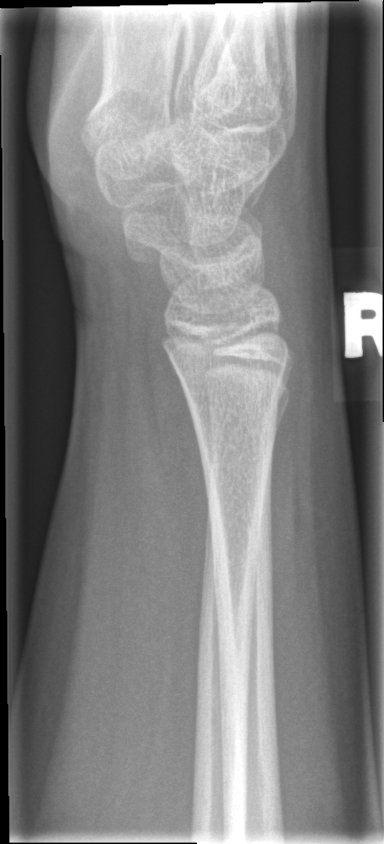

R wrist XR; lat view.
• Coordinates are [x1, y1, x2, y2] in image pixels.
• AO code 23r-M/2.1.
• Bone fracture identified at [x1=175, y1=361, x2=290, y2=425].